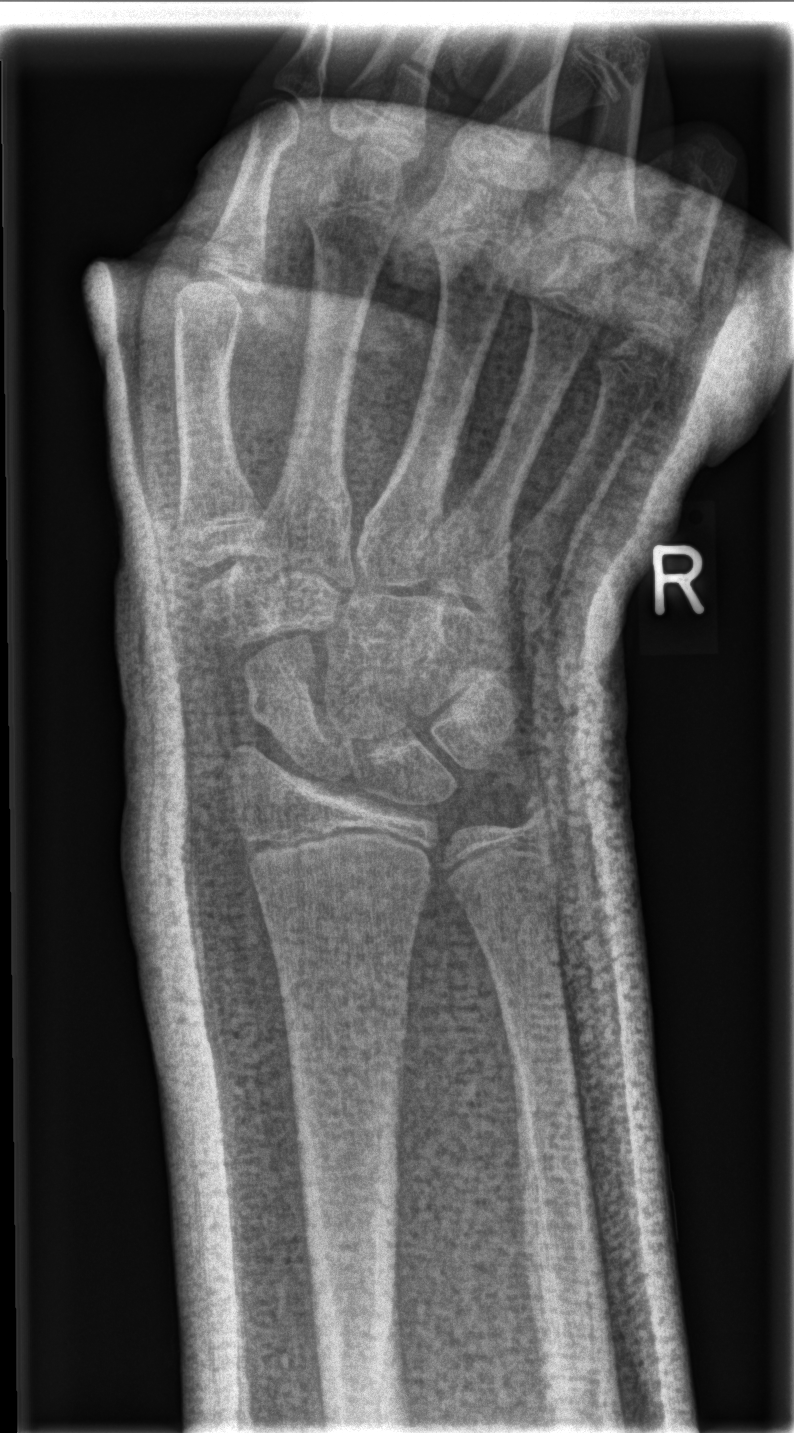 PA · right wrist plain film · follow-up · imaged through cast · detector: Siemens —
{"_coords": "pixel coordinates, top-left origin, xyxy", "fracture": "1 @ (507, 782, 573, 855)"}